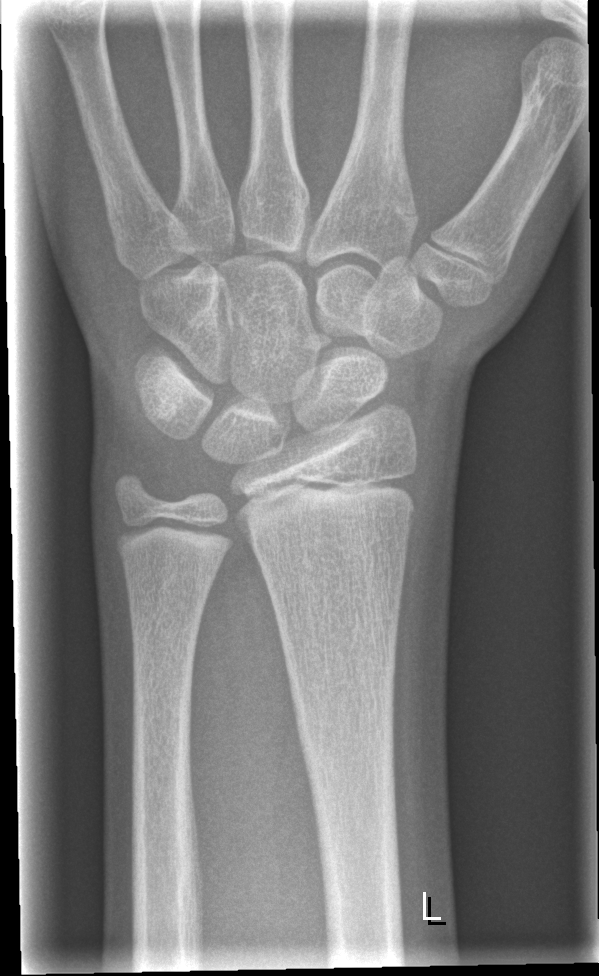
Left wrist radiograph; frontal view; diagnosis uncertain
Fracture: none labeled.